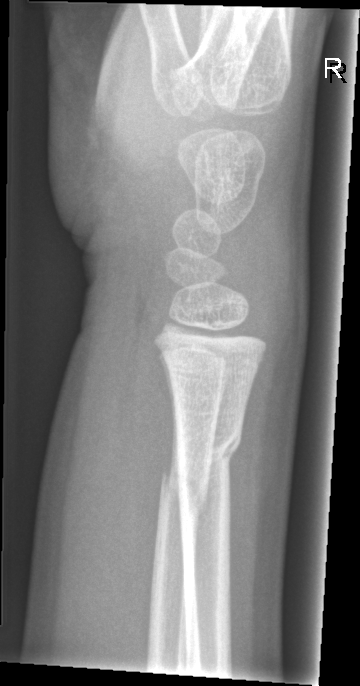 Lat view, right wrist X-ray, pediatric patient (male, age 5.7)
Fx — [170, 418, 245, 491]; [158, 464, 211, 521].